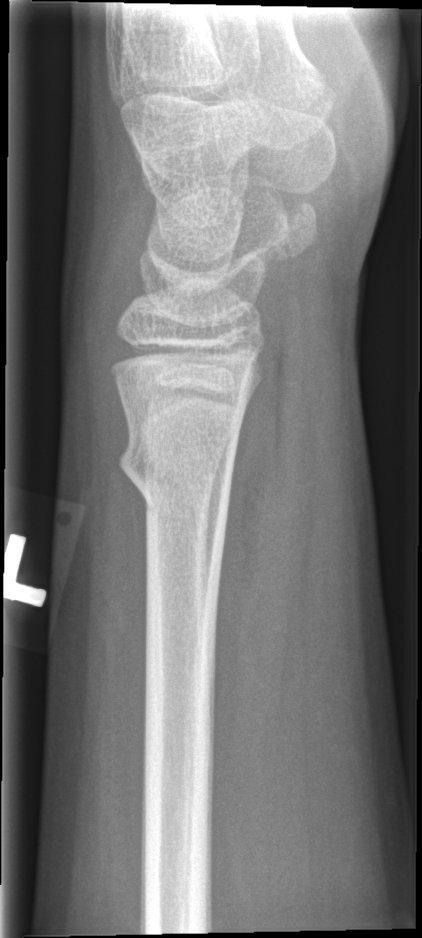 Lateral; L wrist radiograph; boy, 10.6 yo —
bone fracture = 114 430 236 514
AO classification = 23r-M/2.1
pronator quadratus fat-pad sign = 210 342 289 654